Lateral; left wrist X-ray; age 17.7 y, girl; 374 x 1132 px

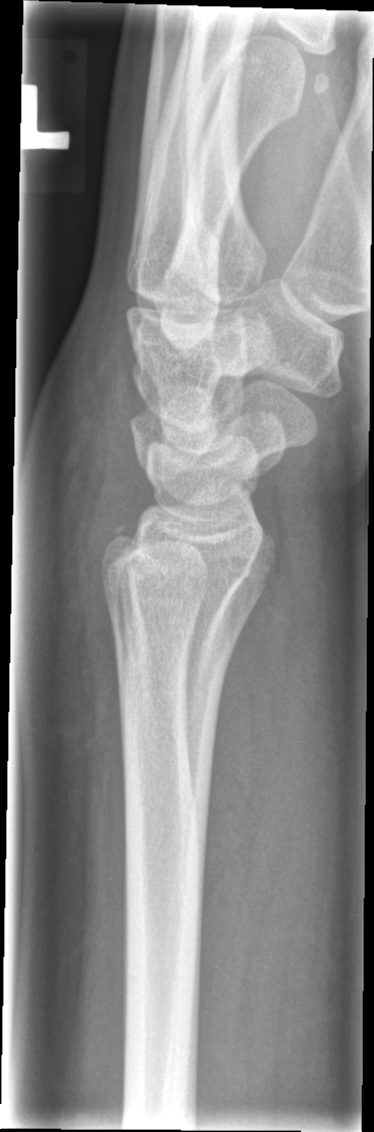
Soft-tissue swelling: (left=19, top=321, right=138, bottom=804)
AO/OTA: 23r-M/2.1; 23u-E/7
Bone fracture: 1 @ (left=104, top=515, right=143, bottom=573)